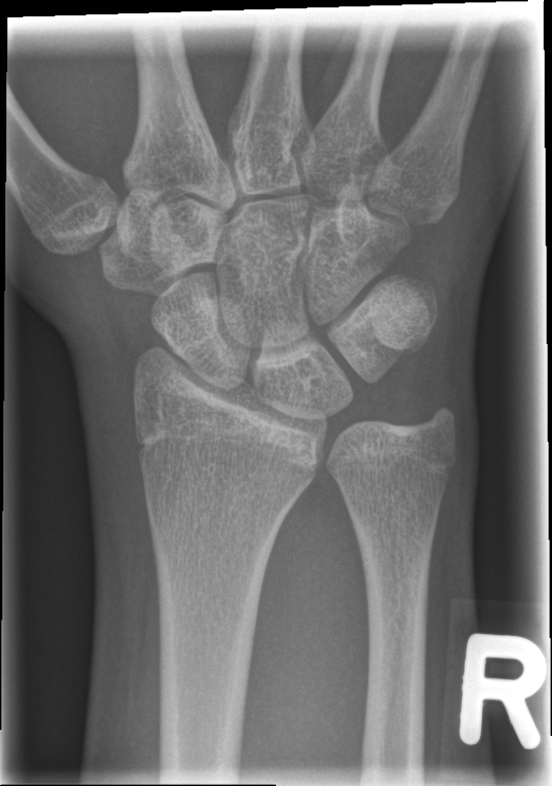
PA projection | R plain radiograph of the wrist
Bone fracture = none labeled